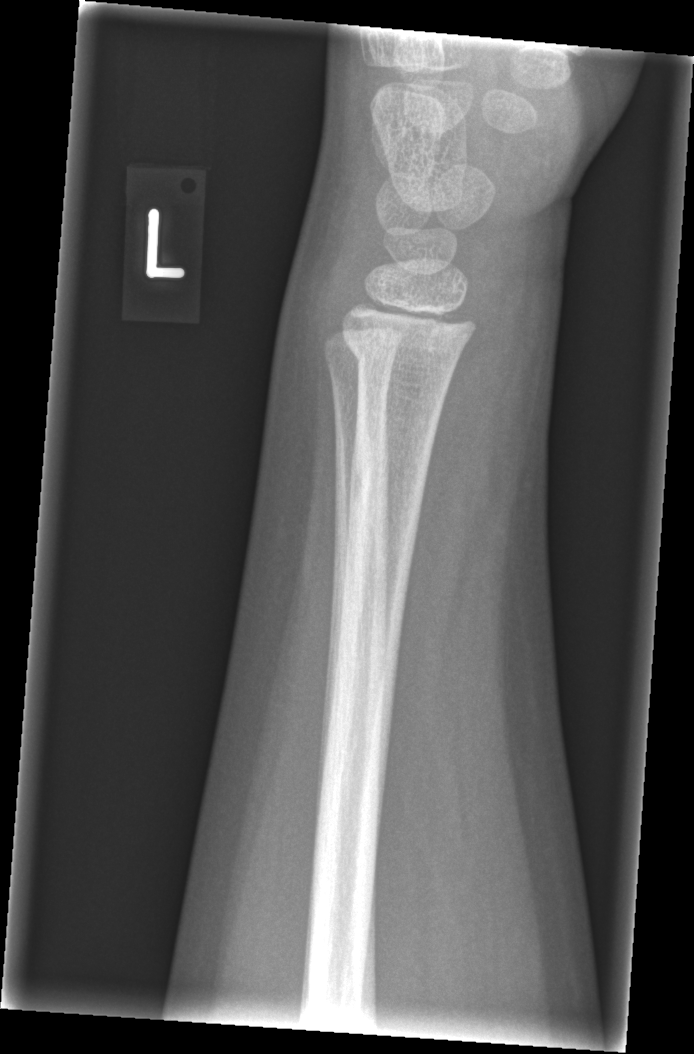 Left wrist XR | lateral view | age 7.6 y, girl.
(coordinates are [x1, y1, x2, y2] in image pixels)
Bone fracture = (338, 318, 467, 379)
AO classification = 23r-M/2.1